Lat · left wrist XR · age 15.2 y, male · imaged through cast — 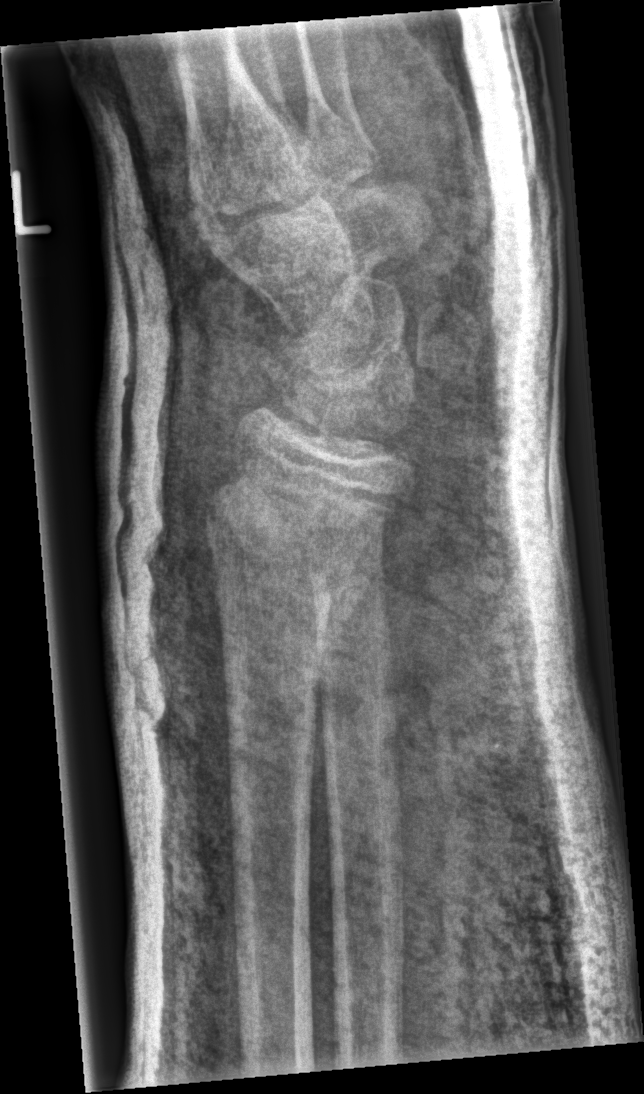

Periosteal reaction: 305,510,386,766. Fracture classified AO/OTA 23r-M/3.1; 23u-E/7. Fracture identified at 196,444,399,614.